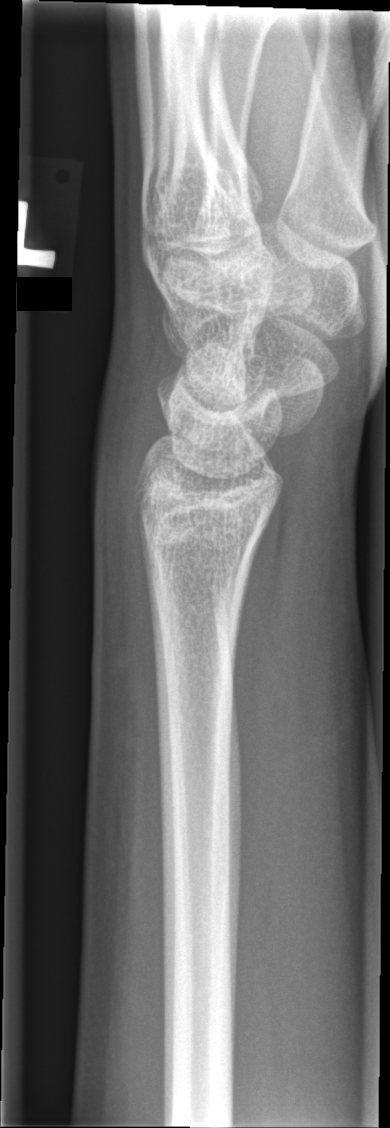 Lateral; L wrist plain film; 14.8y F.
Fx: none labeled